PA/AP view, Rt plain radiograph of the wrist, girl, 17.1 yo, index exam:

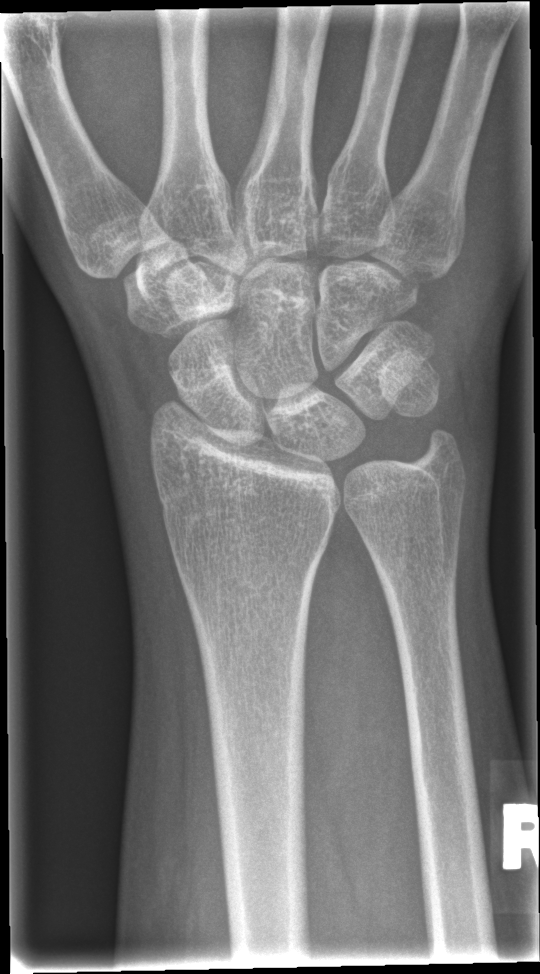 bone fracture = none labeled